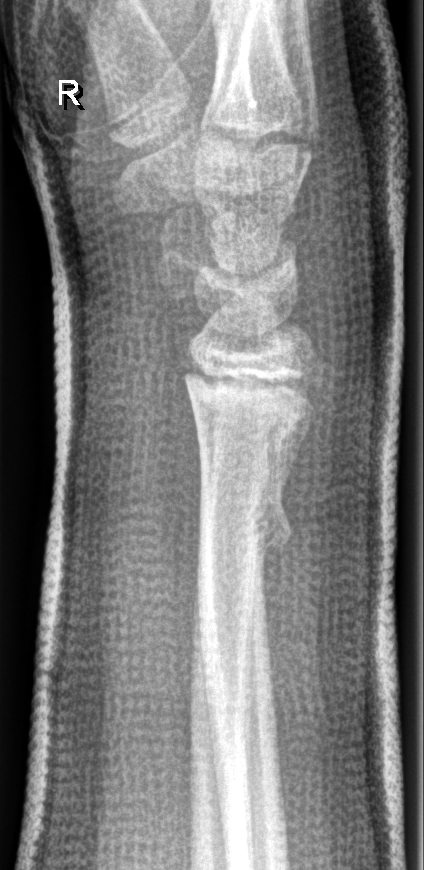

Lat · Rt wrist X-ray · age 10.5 y, girl · detector: Siemens —
* Bone fracture: bbox(191, 482, 296, 569).
* Fracture classified AO/OTA 23r-M/3.1; 23u-M/2.1; 23u-E/7.